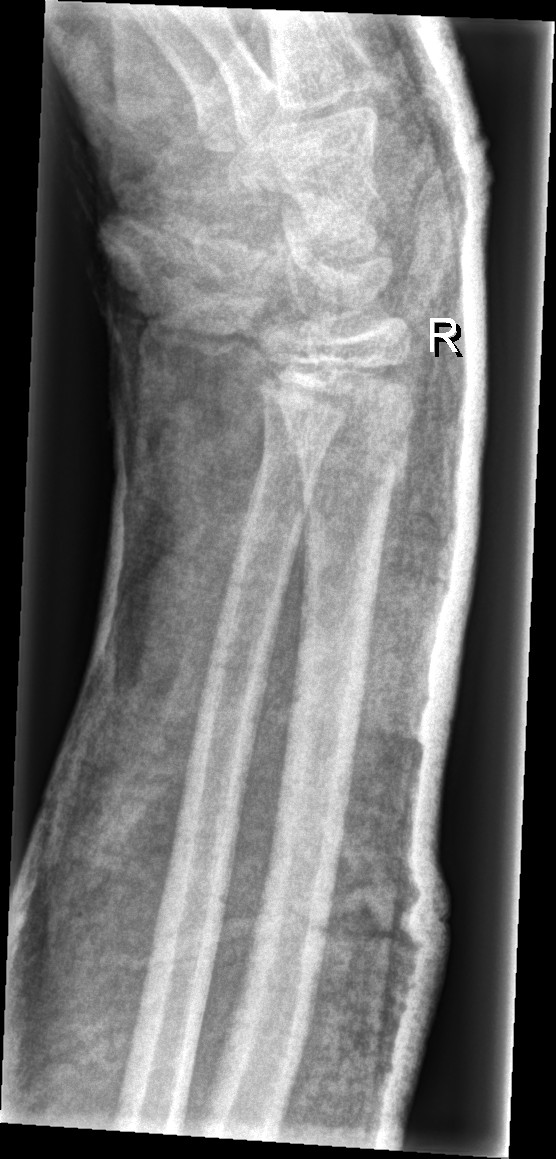 Right wrist pediatric wrist radiograph · lateral · follow-up study · cast present · Siemens.
(bounding boxes in image-pixel xyxy)
Fx: bbox(283, 407, 417, 501)